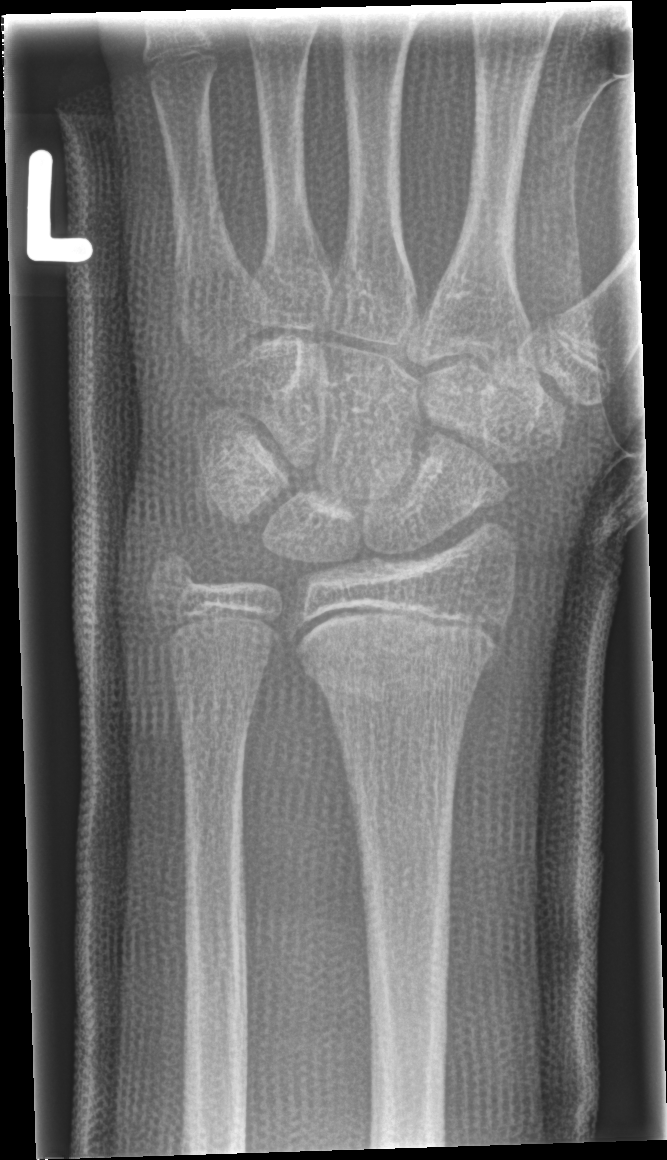

PA/AP projection | left wrist X-ray | male, 14.3 yo | follow-up | imaged through cast —
# pixel coordinates, top-left origin, xyxy
fracture: <291,609>-<507,701>; <144,541>-<212,617>
ao: 23r-E/2.1; 23u-E/7